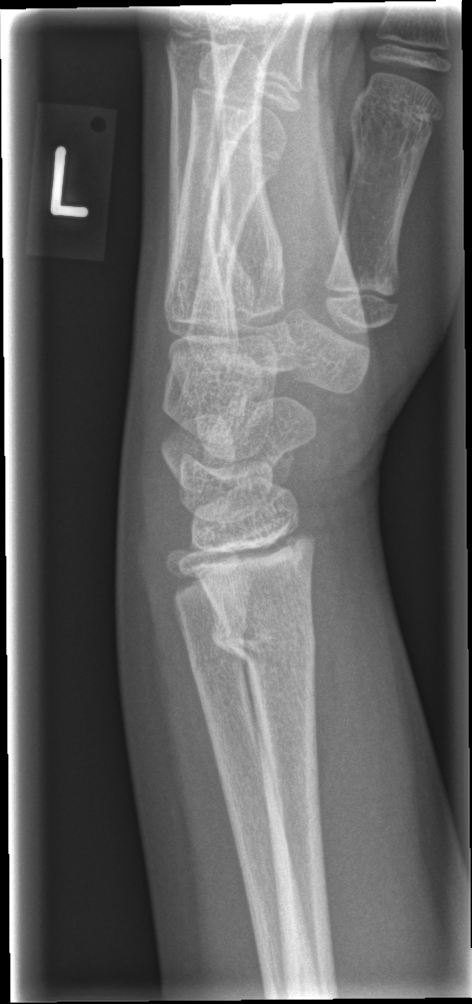

Lateral, left wrist pediatric wrist radiograph, age 9.5 y, girl, initial study:
Bounding boxes in image-pixel xyxy. AO/OTA classification: 23-M/2.1. Fx identified at 208 607 319 671.